R wrist radiograph, AP projection, pediatric patient (male, age 11.5):

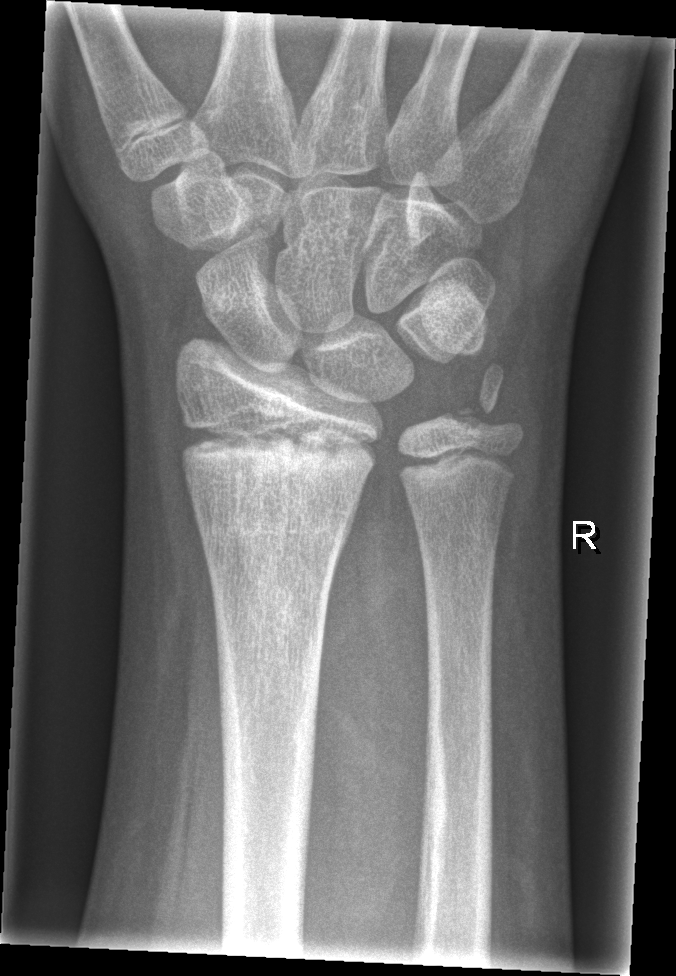
Boxes as x1,y1,x2,y2 (top-left / bottom-right, pixel units).
Fx — (left=170, top=408, right=384, bottom=495) (left=446, top=359, right=529, bottom=454).